Lat | Lt wrist plain film | 7.4-year-old boy | detector: Siemens | 585x1040 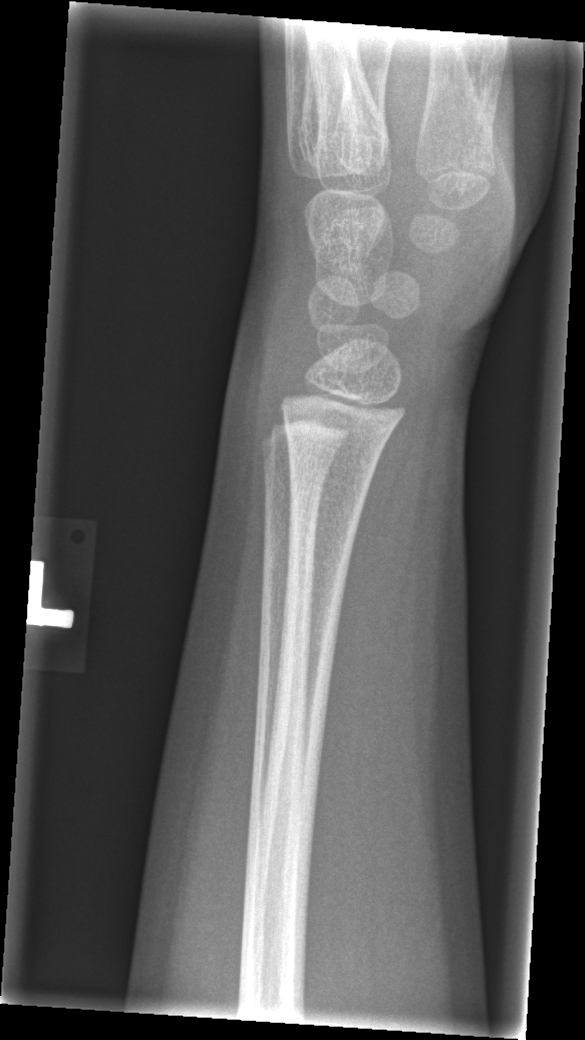

No fracture bounding box.